Left wrist plain film; lateral view; 8.4-year-old female; cast present.
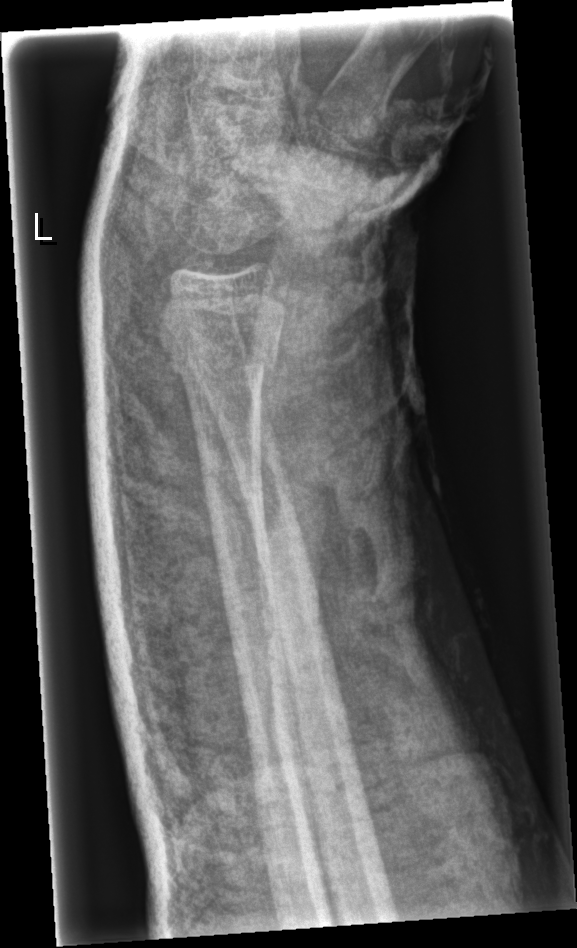

Fx: bbox(163, 312, 279, 390)